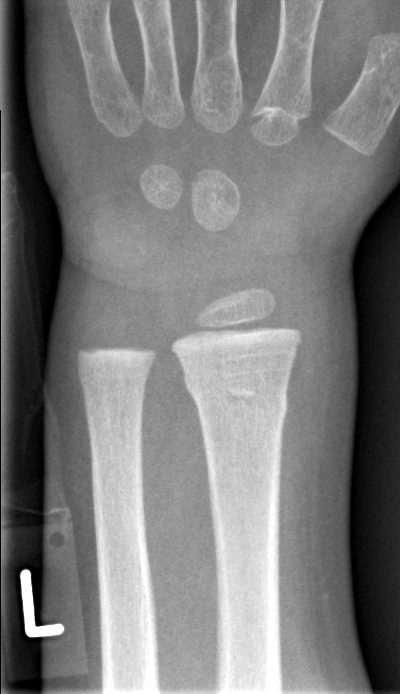 Lt wrist XR · PA/AP · index exam · acquired on Siemens.
  # pixel coordinates, top-left origin, xyxy
  ao: 23r-M/2.1
  fracture: 1 @ [x1=180, y1=368, x2=293, y2=424]